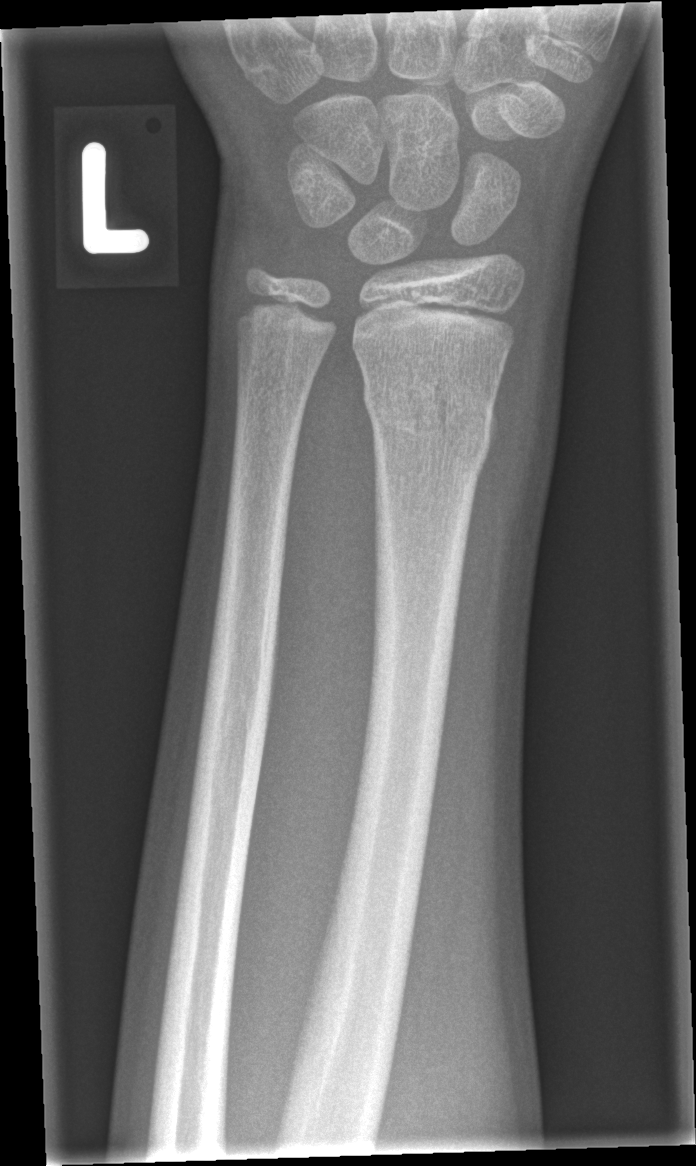 Left pediatric wrist radiograph | PA view | 10.2y M | image width 100.2 mm.
Pixel coordinates, top-left origin, xyxy.
Fracture identified at 360,367,500,476.